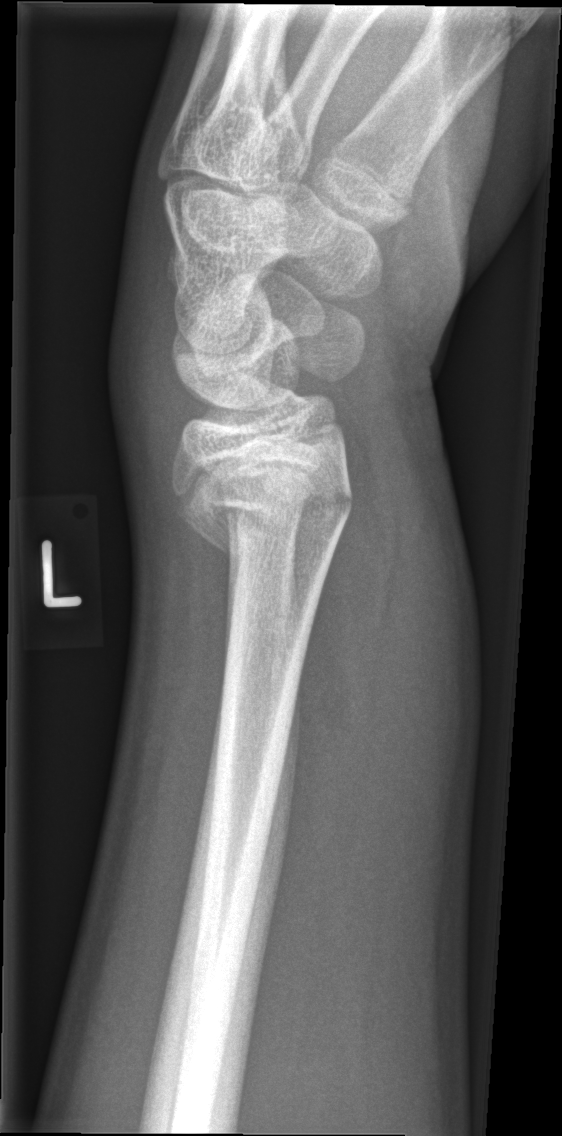 Left wrist plain radiograph of the wrist · 12.8-year-old male.
positive pronator fat-pad sign = 1 @ [x1=293, y1=476, x2=397, y2=851]
AO classification = 23r-M/3.1; 23u-E/7
Fx = 1 @ [x1=181, y1=454, x2=355, y2=568]